Rt pediatric wrist radiograph; posteroanterior projection; pediatric patient (male, age 7.1); presentation radiograph; 569 x 806 px — 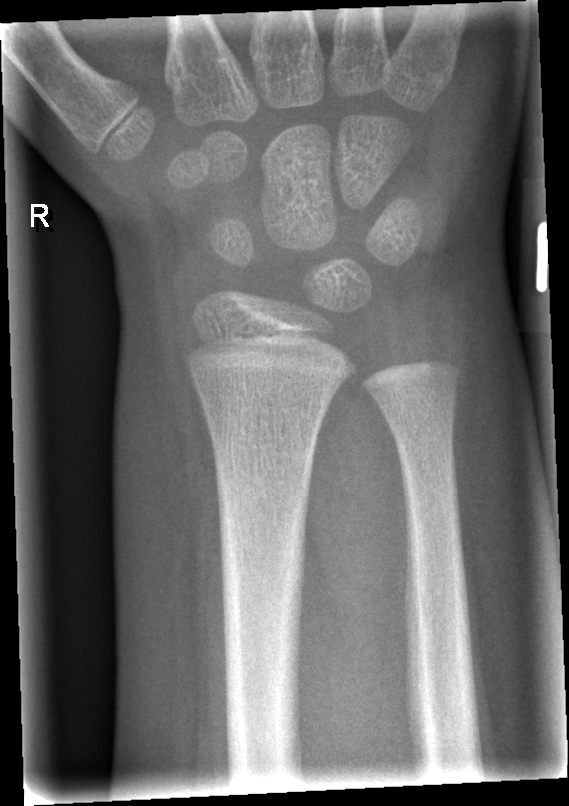 - No Fx annotated.